Lat view, L wrist X-ray:
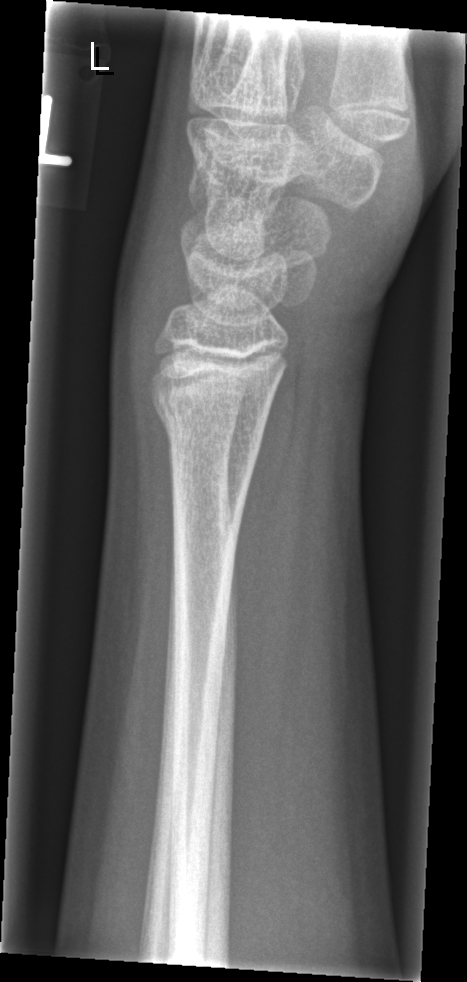
Findings: (bounding boxes in image-pixel xyxy) Soft tissue abnormality identified at 111 158 192 451. Fracture classified AO/OTA 23r-M/2.1. One fracture at 151 391 268 451.